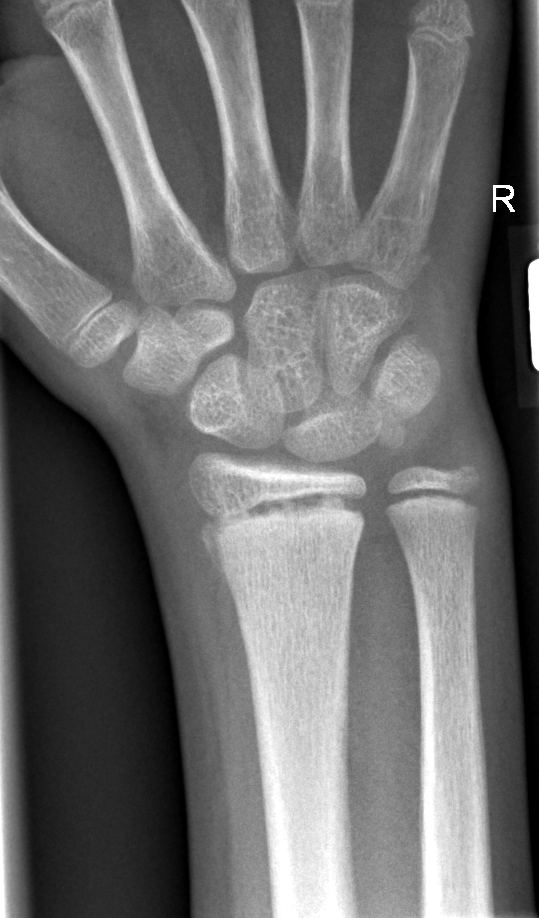 Right wrist pediatric wrist radiograph, PA/AP view, 8.4-year-old female.
Pixel coordinates, top-left origin, xyxy. Fractures — 194,484,370,588 | 439,444,489,497. AO/OTA classification: 23r-E/2.1; 23u-E/7. Reduced bone mineral density.